Lt wrist X-ray | lateral:

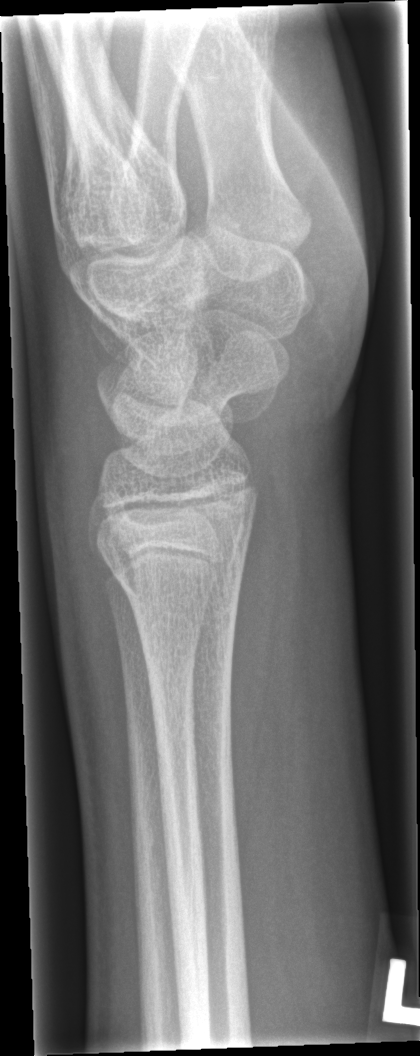
(pixel coordinates, top-left origin, xyxy)
Fx = 1 @ [x1=103, y1=551, x2=244, y2=627]
AO/OTA = 23r-M/2.1